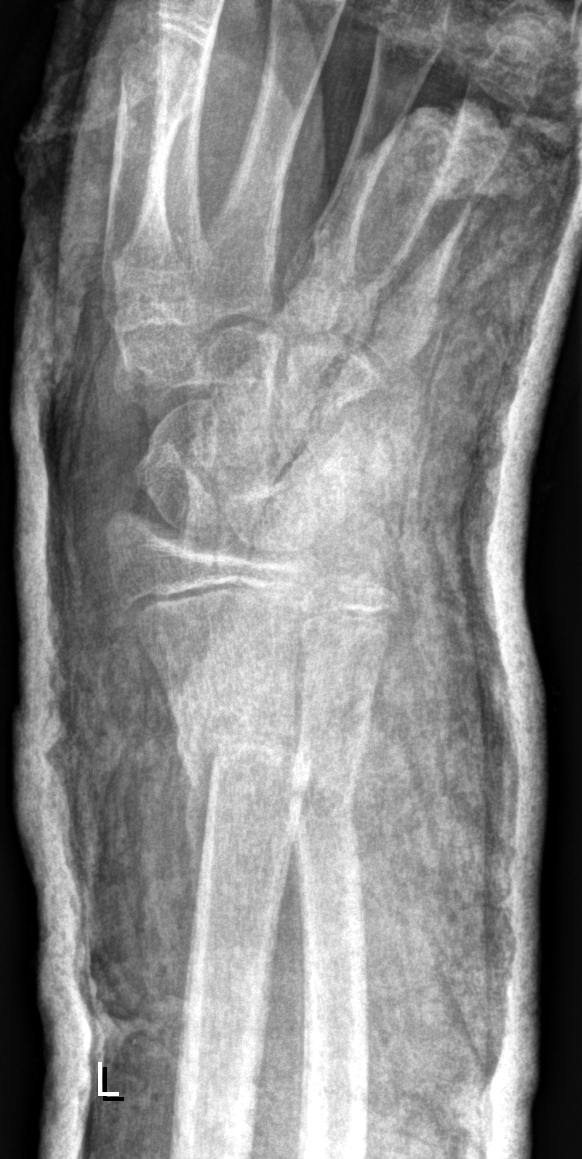

Posteroanterior view; left pediatric wrist radiograph; 13.2-year-old boy; subsequent exam; 582x1159.
AO code = 23-M/3.1
Fracture = bbox(171, 711, 313, 797) bbox(286, 778, 362, 843)